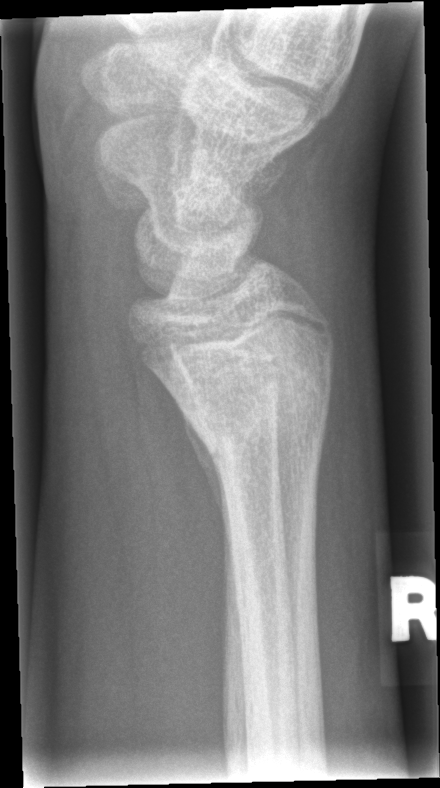

Right wrist radiograph · lat projection:
• Periosteal thickening: <183,412>-<233,539>.
• Fracture — <183,361>-<336,473>.